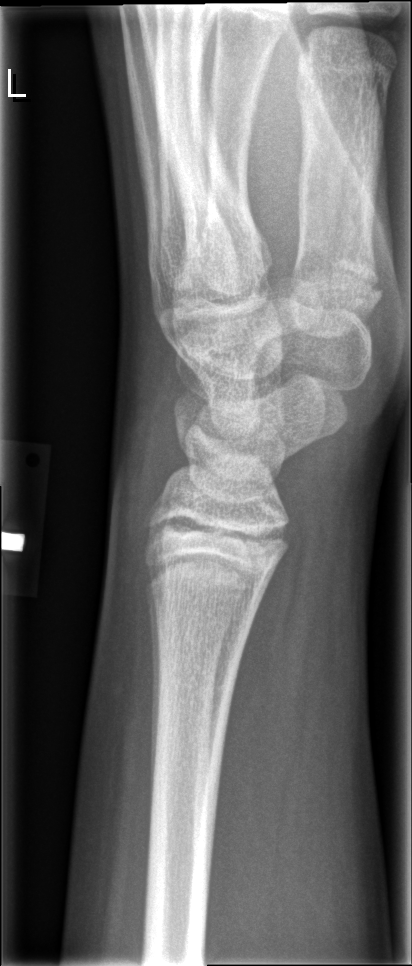
Lateral view, L pediatric wrist radiograph, girl, 11.4 yo —
Bone fracture = none labeled